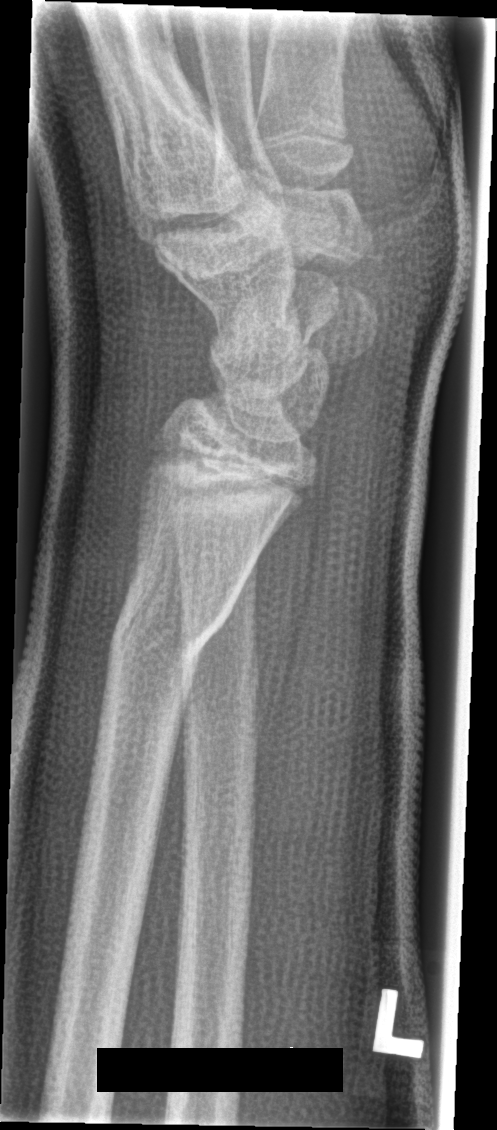
L wrist radiograph; lateral; follow-up study; cast in situ —
FINDINGS: Bone fracture — (106, 546, 228, 675). AO/OTA classification: 23r-M/3.1; 23u-E/1.